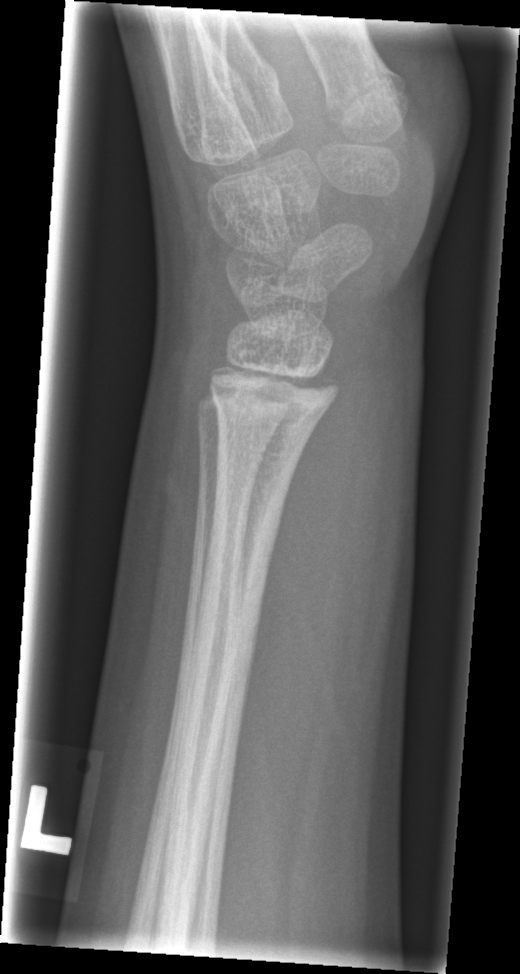

Lateral projection · left wrist X-ray · 7.8-year-old boy · index exam.
Q: AO code?
A: Fracture classified AO/OTA 23r-E/2.1
Q: Fracture present?
A: Fx identified at 198,355,344,424